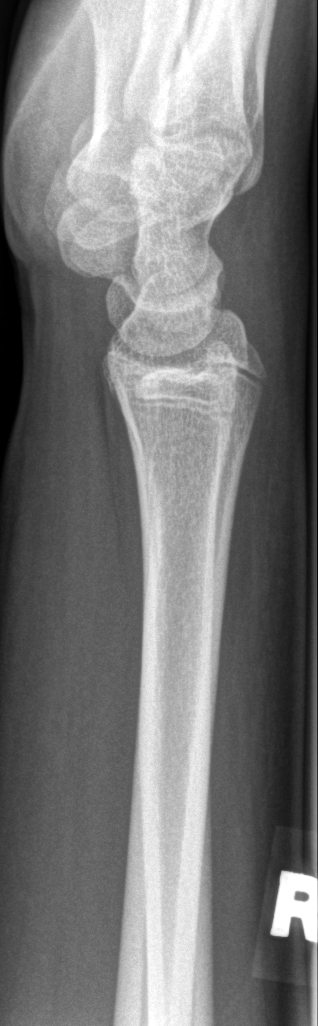
Right wrist X-ray · lateral · pediatric patient (girl, age 13.2) · 45.8 mm image width —
Bone fracture: none labeled